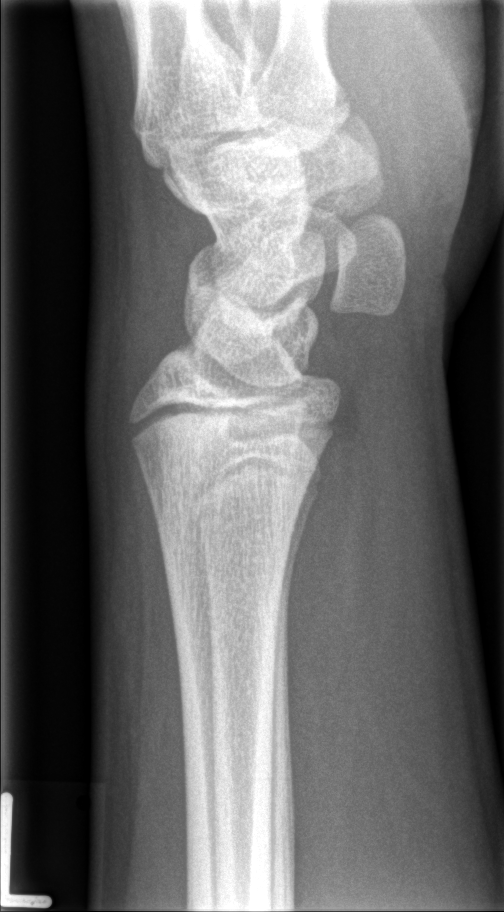
Lt pediatric wrist radiograph · lateral view · acquired on Siemens:
• No fracture annotation.